Lat view · right wrist XR · pediatric patient (male, age 9.5) · initial study.

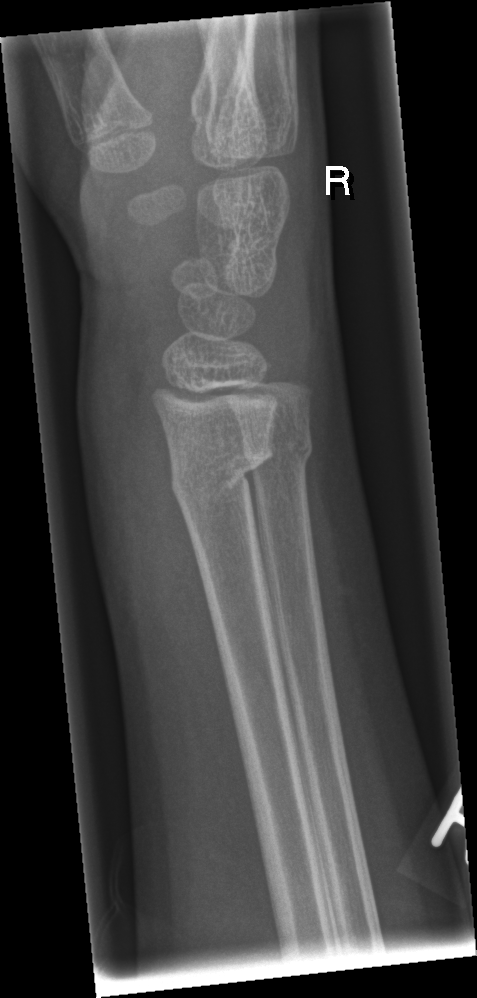

Q: Is there a fracture?
A: Fx: [168, 436, 282, 500], [245, 426, 322, 484]
Q: Is the pronator sign positive?
A: One positive pronator fat-pad sign at [118, 356, 231, 680]
Q: What is the AO/OTA classification?
A: AO code 23-M/3.1